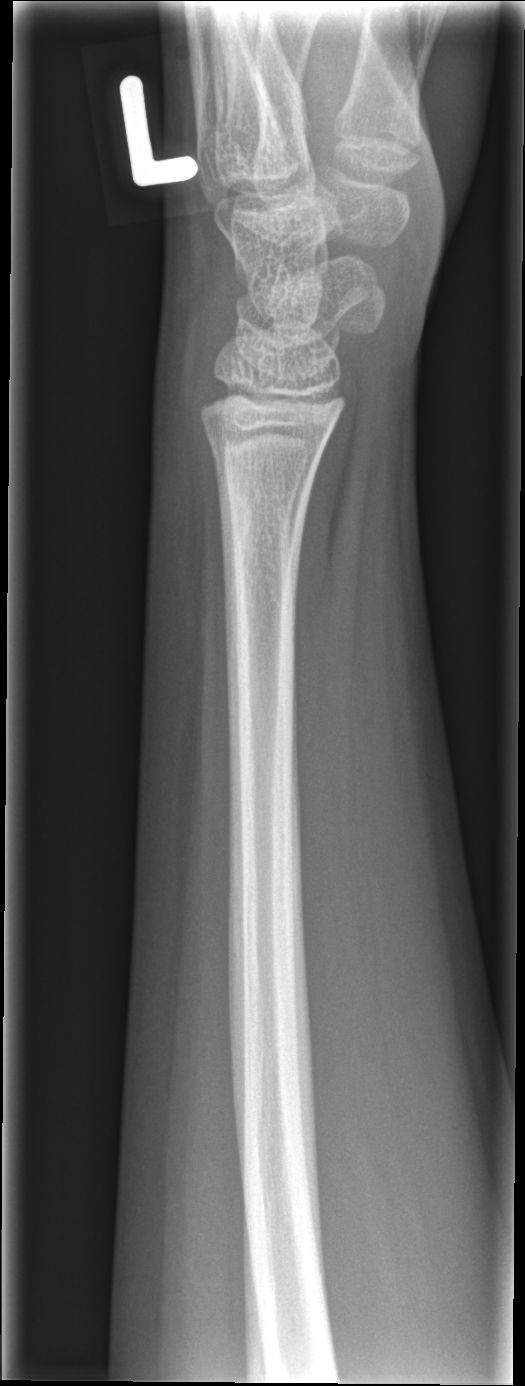
Lateral projection, left wrist X-ray, 9.5y F.
FINDINGS: No fracture bounding box.